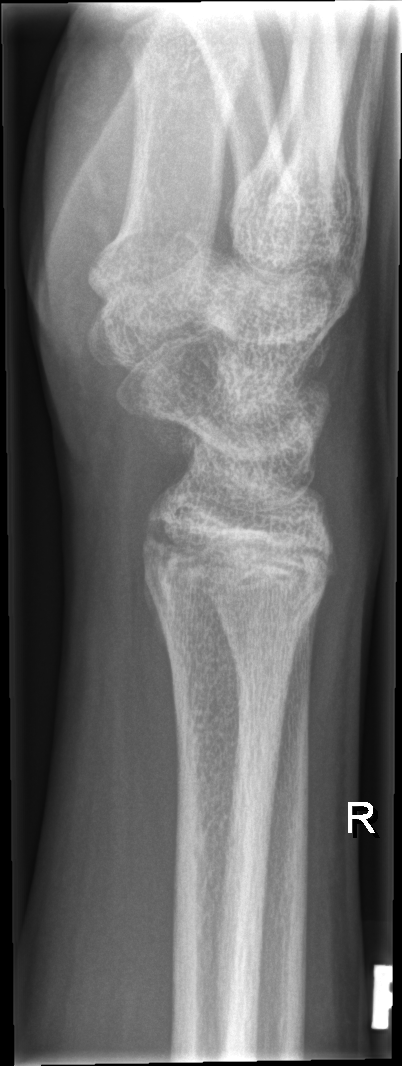
Lat | Rt wrist plain film | subsequent exam | image 57.9 mm wide —
Coordinates are [x1, y1, x2, y2] in image pixels.
Decreased bone density (osteopenia).
AO/OTA classification: 23r-E/2.1; 23u-E/7.
Bone fracture: (138, 516, 335, 653).
Periosteal thickening — (142, 567, 177, 676).